AP projection | right plain radiograph of the wrist: 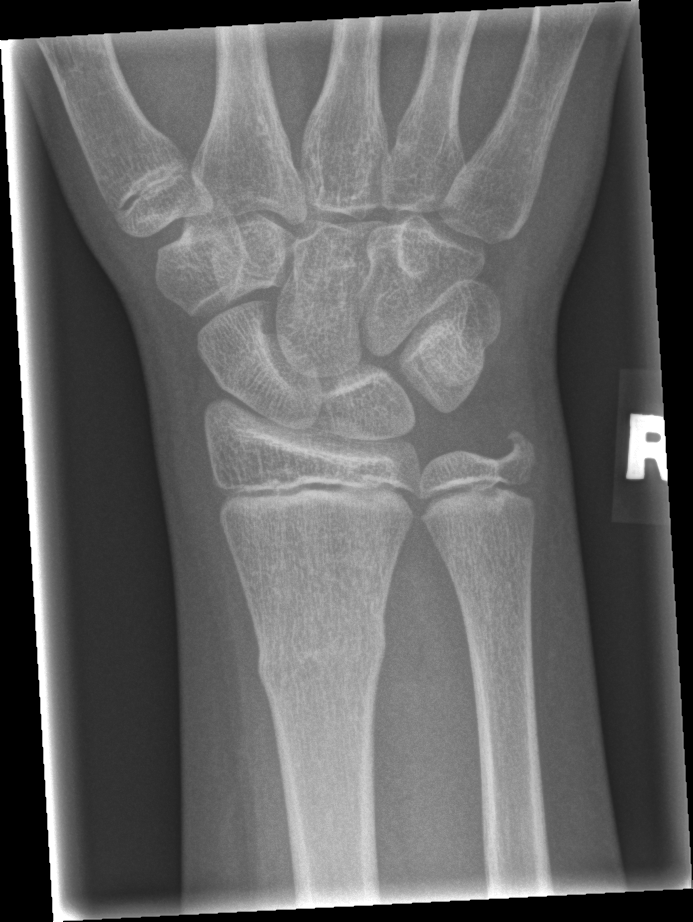 * Fracture: 255 612 389 694; 490 421 543 482.